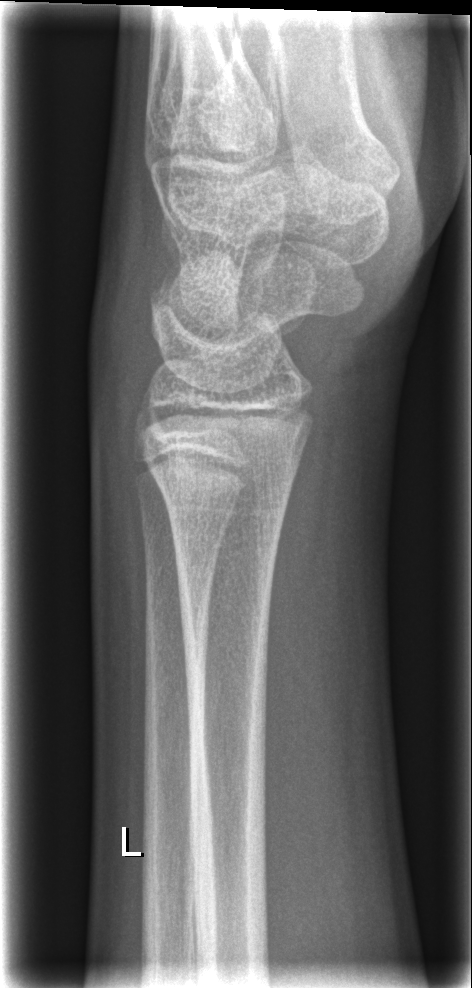
Lateral view; Lt pediatric wrist radiograph.
{
  "_coords": "boxes as x1,y1,x2,y2 (top-left / bottom-right, pixel units)",
  "fracture": "bbox(144, 458, 300, 538)",
  "ao": "23r-M/2.1"
}